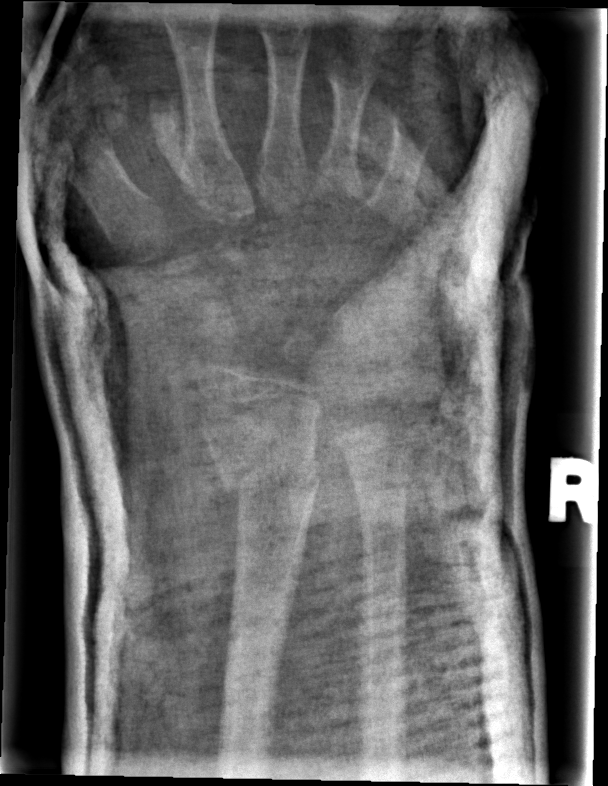
Frontal view · right wrist pediatric wrist radiograph · pediatric patient (girl, age 5.8) · in cast · image size 608x786 —
Pixel coordinates, top-left origin, xyxy. Fx identified at bbox(218, 453, 321, 533).